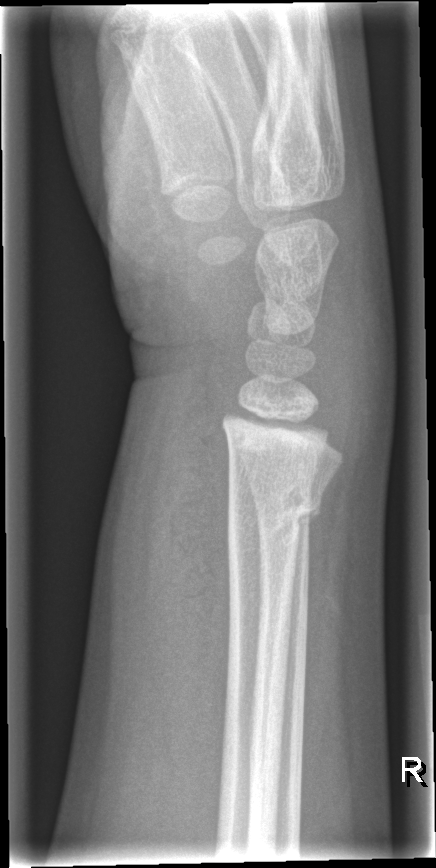 R wrist X-ray | lat projection | 6.5-year-old female
Pixel coordinates, top-left origin, xyxy. AO/OTA classification: 23-M/2.1. Pronator quadratus fat-pad sign: <158,381>-<232,744>. One fracture at <223,465>-<328,549>.